Right wrist X-ray, frontal projection, detector: Siemens. 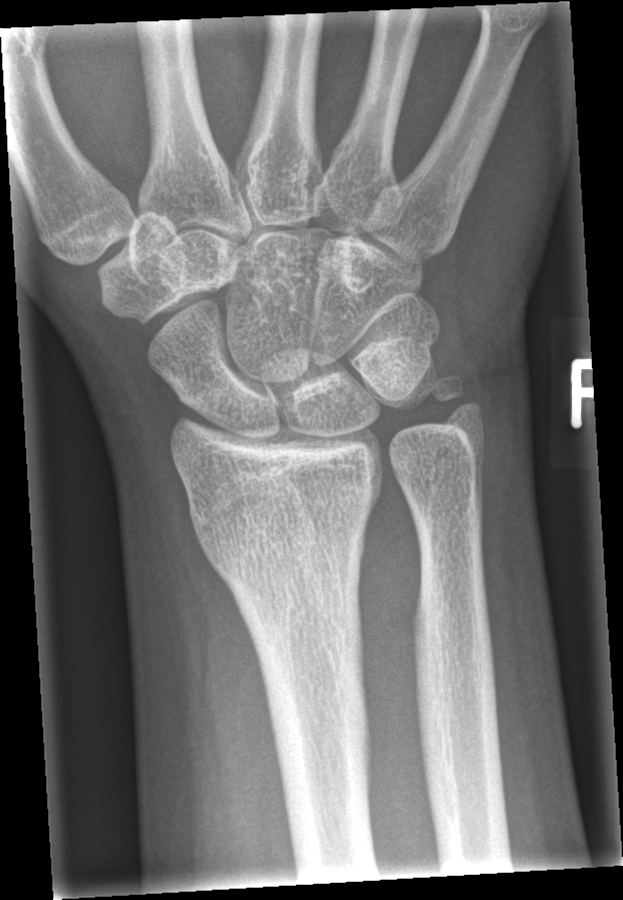

Bounding boxes in image-pixel xyxy.
Fx — <430,371>-<486,434>.